Right wrist plain film, PA/AP view, initial study —
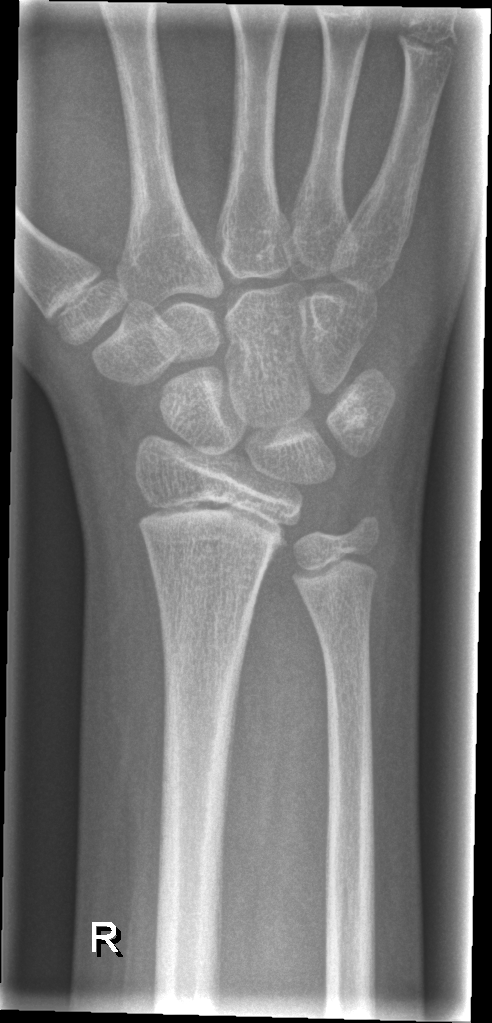
Fracture: none labeled.